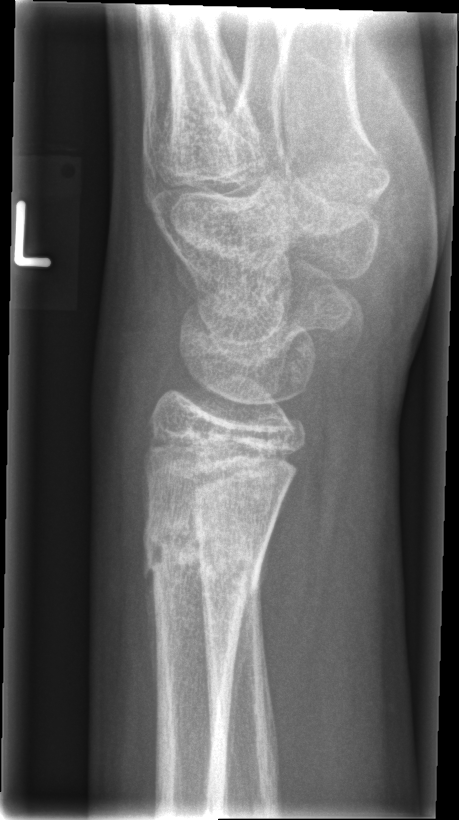

Left wrist plain film; lat view —
Coordinates are [x1, y1, x2, y2] in image pixels.
AO/OTA classification: 23r-M/3.1; 23u-E/7.
One Fx at <140,502>-<266,606>.